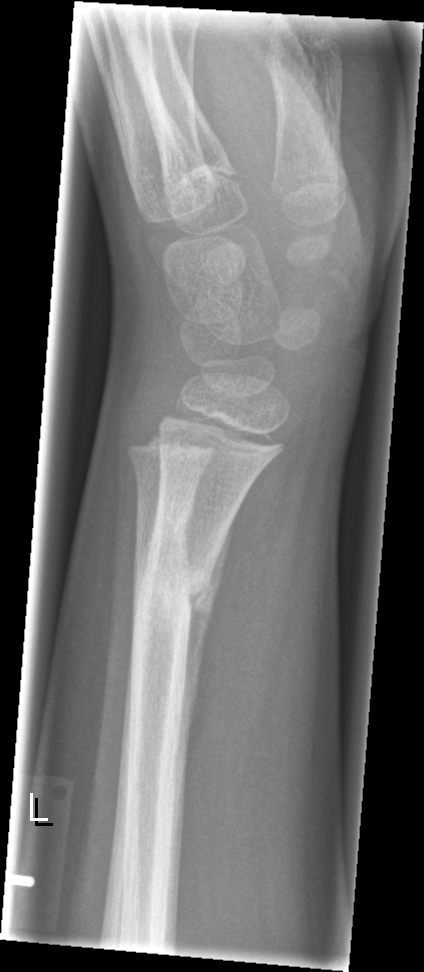 Lateral view, L pediatric wrist radiograph —
ao: 23-M/2.1
periostealreaction: 1 @ [x1=183, y1=511, x2=237, y2=764]
fracture: [x1=130, y1=550, x2=219, y2=644], [x1=133, y1=497, x2=197, y2=547]